Left wrist XR; lat; image size 389x1006 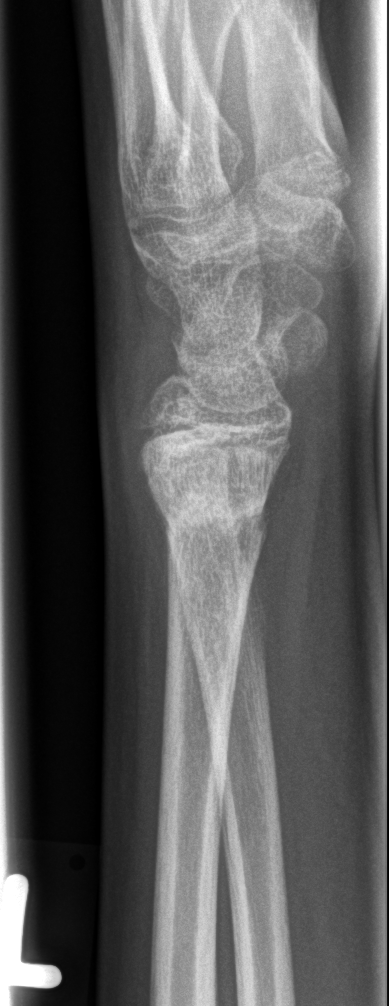

- Coordinates are [x1, y1, x2, y2] in image pixels.
- Fracture identified at [135, 435, 283, 551].
- Reduced bone mineral density.
- AO/OTA classification: 23r-M/3.1; 23u-M/2.1; 23u-E/7.